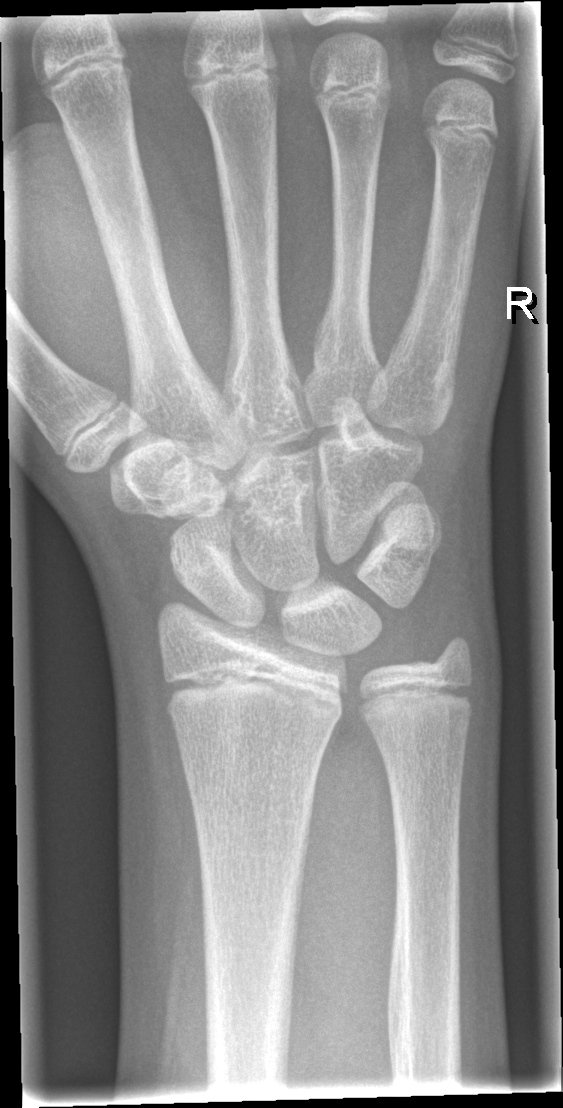
Frontal · Rt wrist XR · age 12.7 y, girl —
FINDINGS: No Fx annotated.